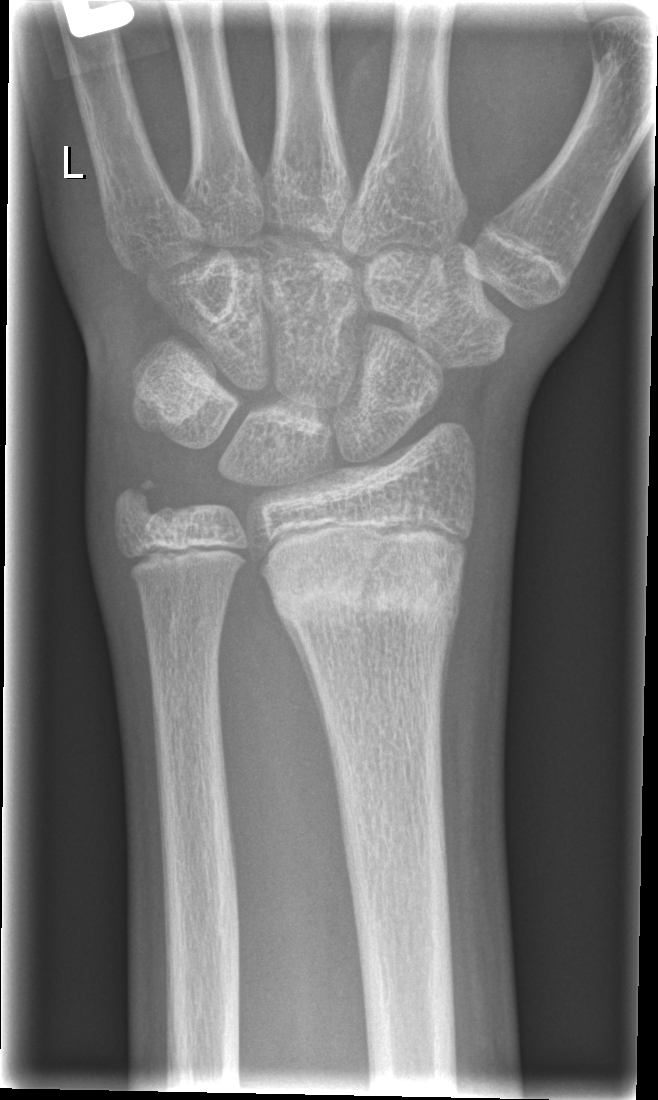 PA | left pediatric wrist radiograph | 14.1y M
Pixel coordinates, top-left origin, xyxy. Periosteal reaction identified at [275, 609, 334, 778]. Fracture classified AO/OTA 23r-M/3.1; 23u-E/7. Two fractures at [266, 542, 467, 637] [108, 468, 174, 530]. Decreased bone density (osteopenia).